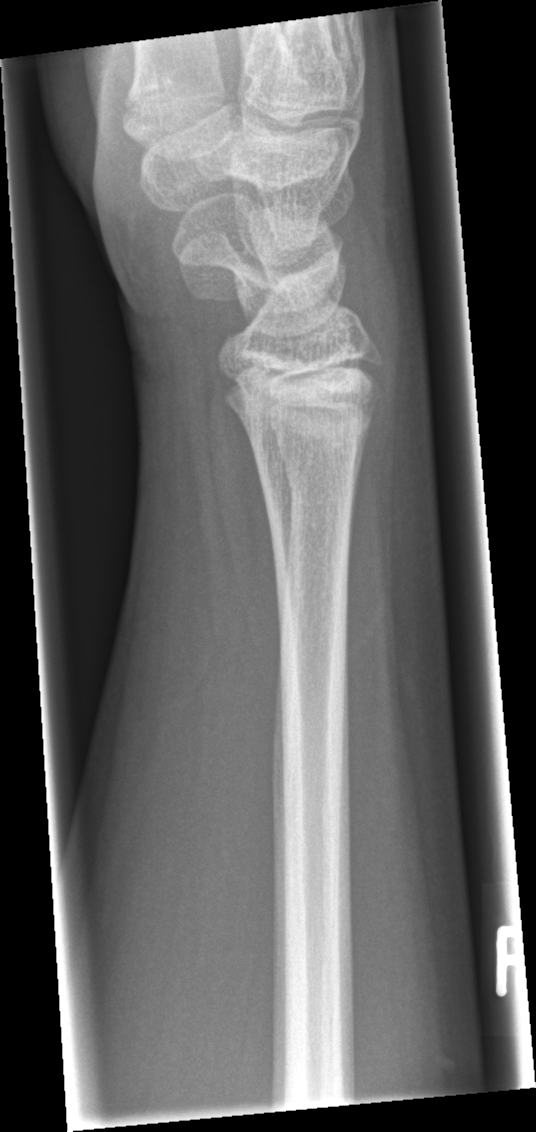
Lat projection; right wrist X-ray; 15.1-year-old boy; index exam
No Fx annotated.